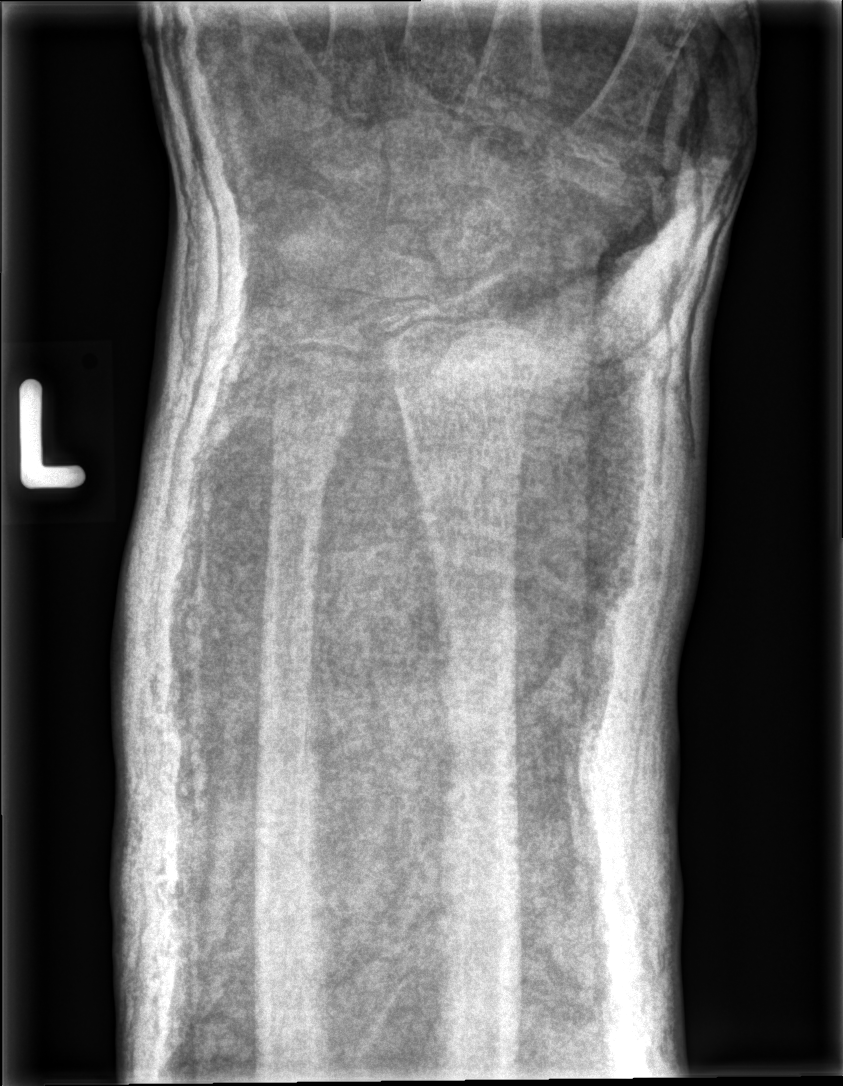

Lt wrist X-ray | PA/AP | follow-up study | in cast.
Fracture present but not clearly seen in this view.